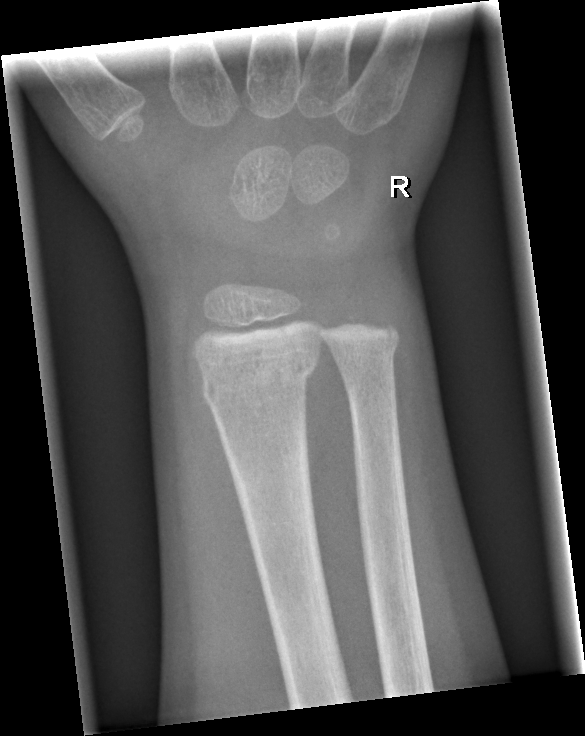
R wrist XR, PA/AP, pediatric patient (boy, age 4), image size 585x736 —
Bone fracture: bbox(198, 348, 321, 409); bbox(331, 327, 402, 374)